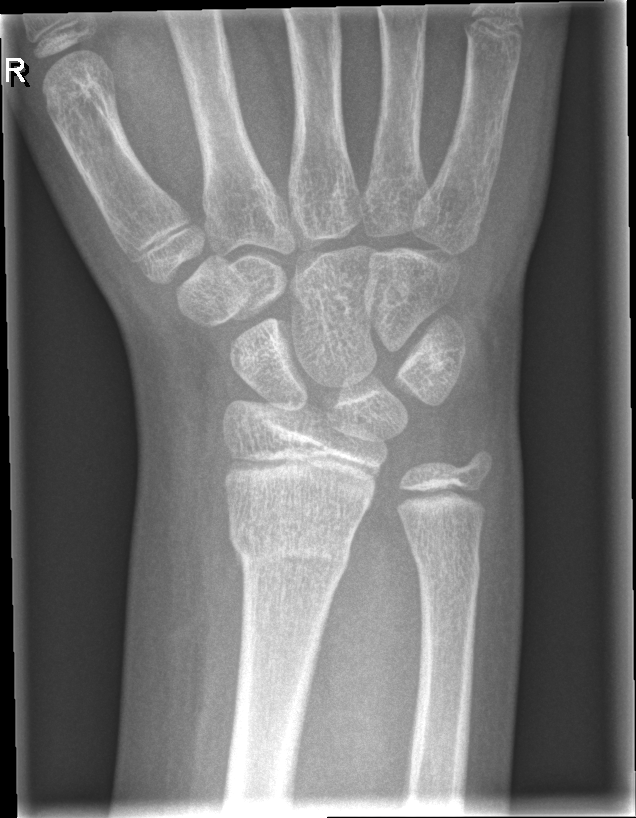 Right plain radiograph of the wrist | posteroanterior projection | 9.4y F.
AO classification = 23-M/2.1
Bone fracture = 2 @ (left=225, top=509, right=356, bottom=589) (left=412, top=547, right=483, bottom=595)